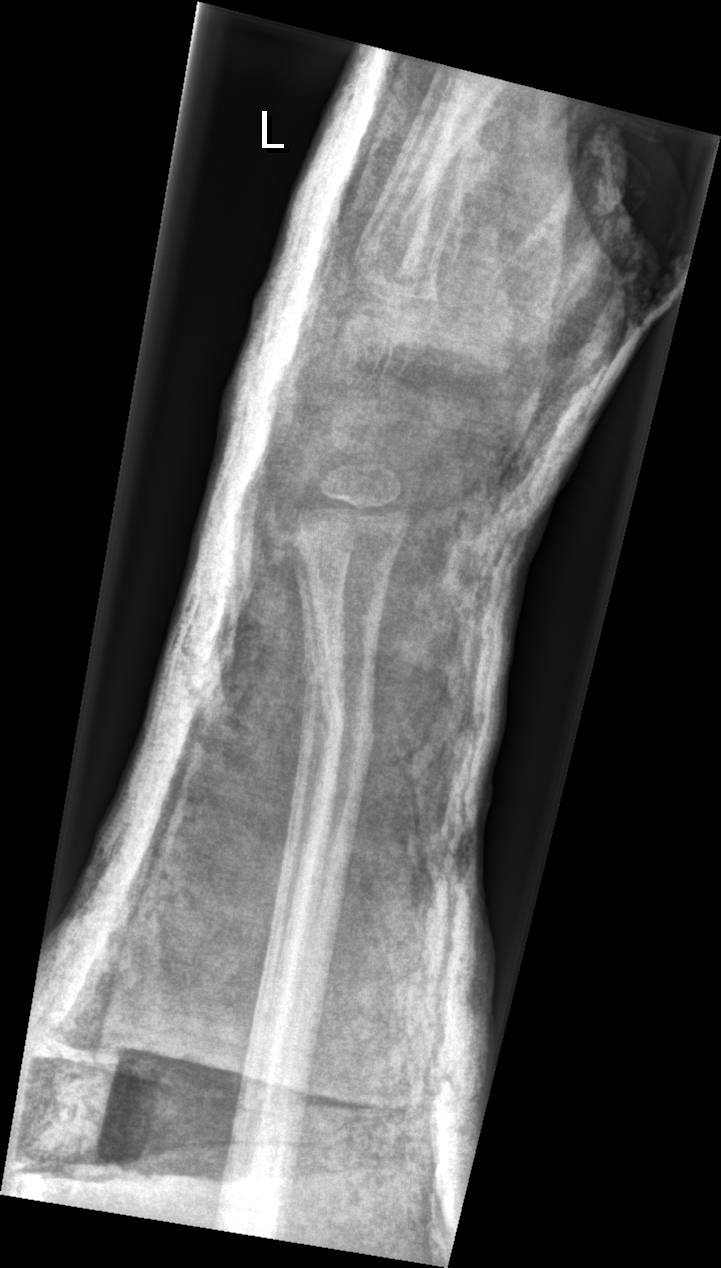
Lateral projection | left plain radiograph of the wrist | image 103.8 mm wide:
(pixel coordinates, top-left origin, xyxy)
Q: Fracture present?
A: Fracture identified at [x1=291, y1=632, x2=380, y2=784]